Right wrist X-ray | lateral | female, 15.8 yo | acquired on Siemens.

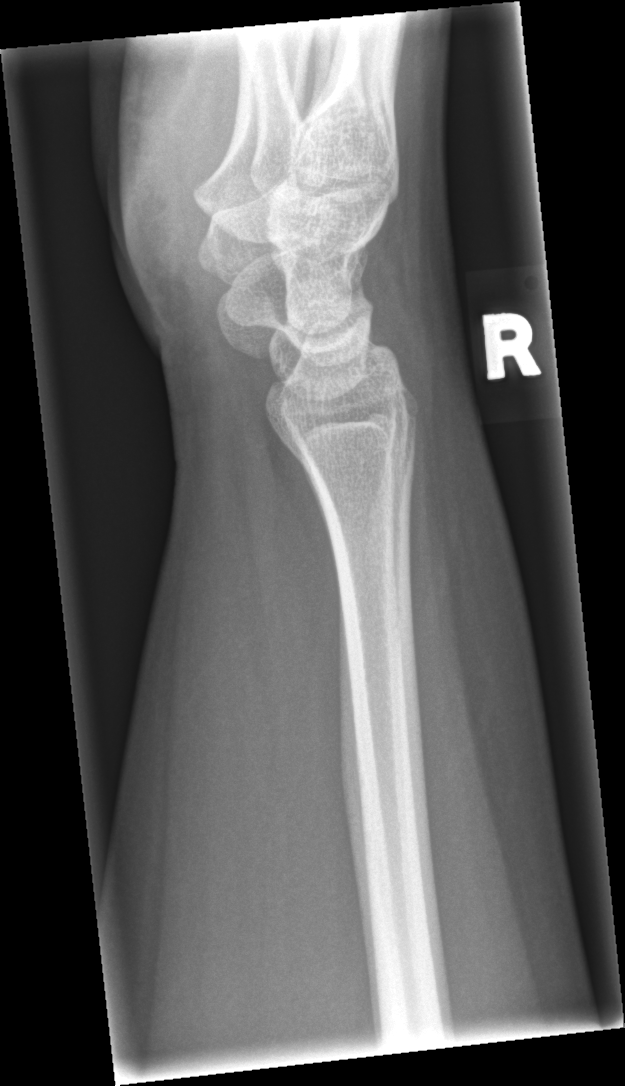 Q: Fracture present?
A: No fracture annotation